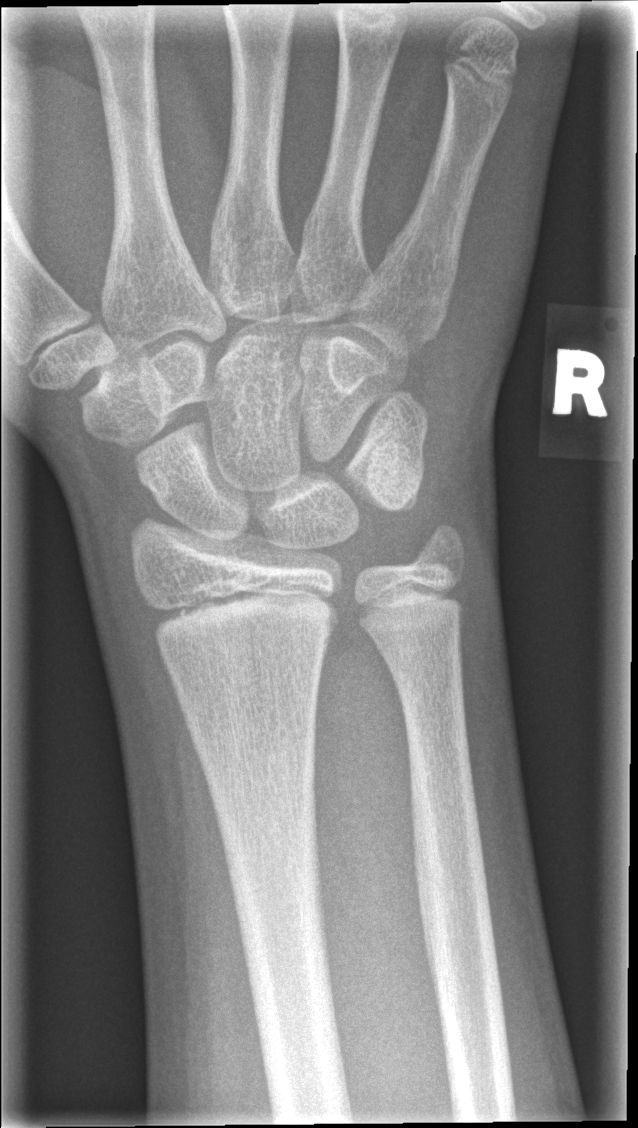 Right wrist plain radiograph of the wrist · AP projection · 12.7y M · index exam:
fracture: none labeled